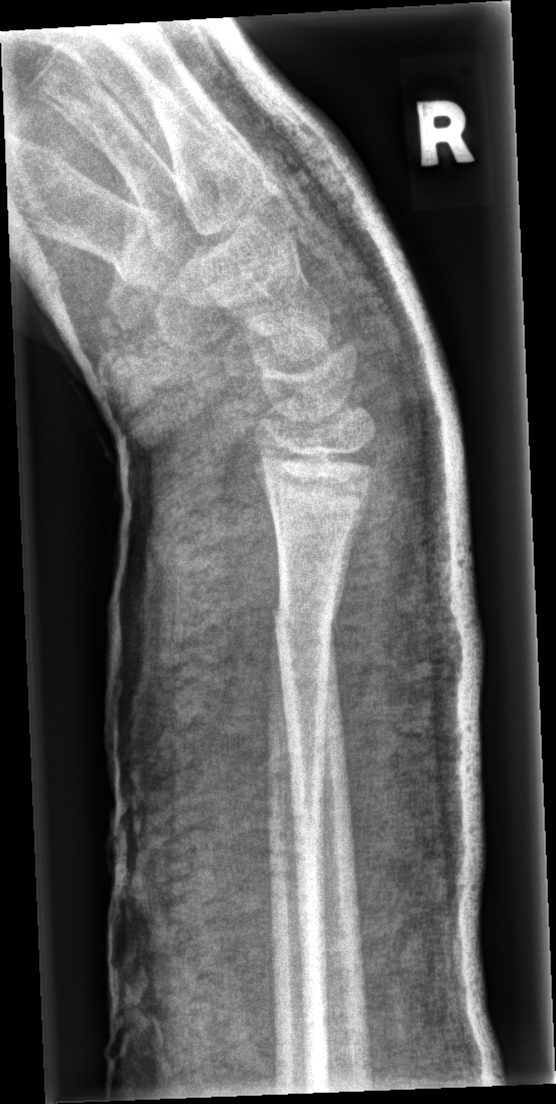

Lateral; right wrist XR; cast in situ.
Findings: (bounding boxes in image-pixel xyxy) Fracture — 271,586,342,660. AO/OTA classification: 23r-M/3.1; 23u-E/7.